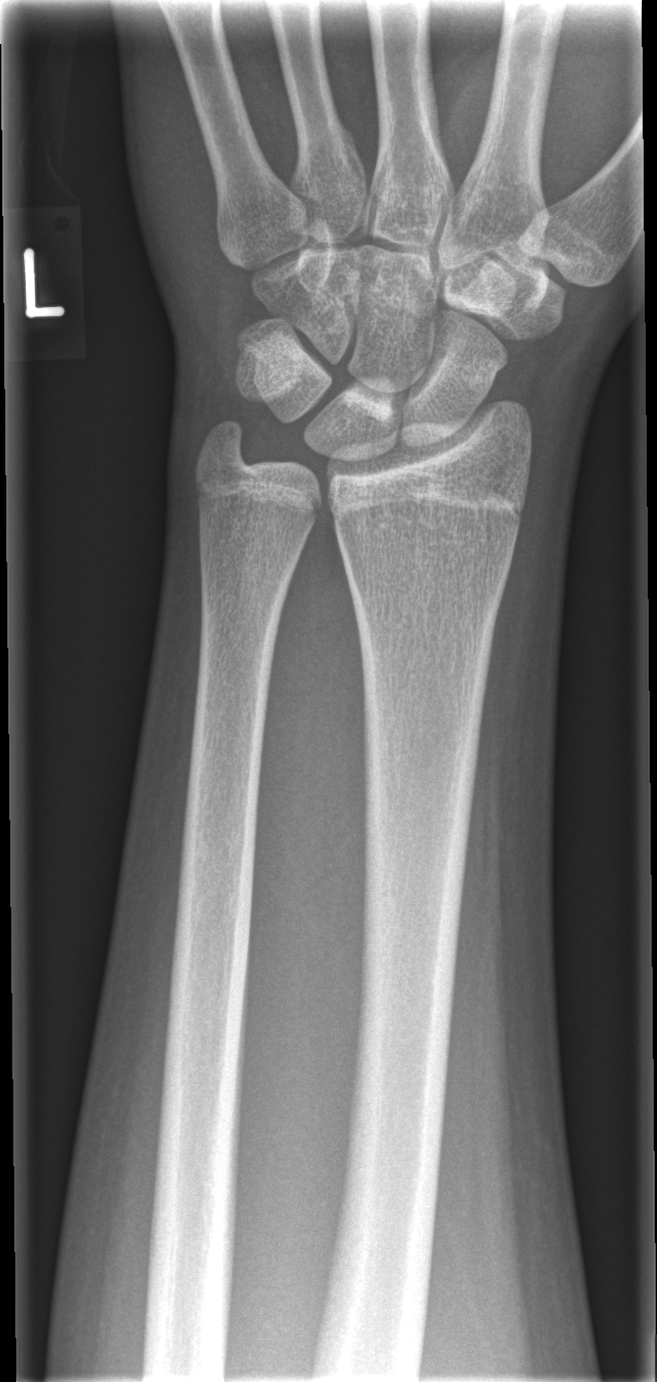
Left plain radiograph of the wrist, PA/AP, presentation radiograph.
- Fx: none.